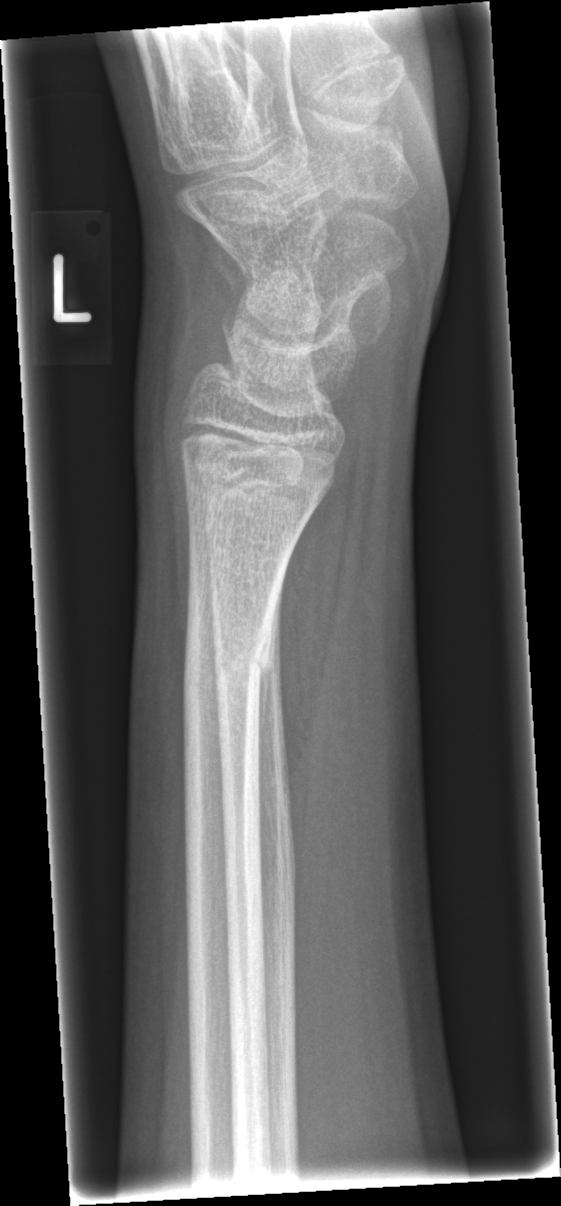 Left wrist XR; lat projection; boy, 14.2 yo; follow-up.
Fx identified at 180,627,280,689. AO code 23r-M/2.1. Osteopenia.